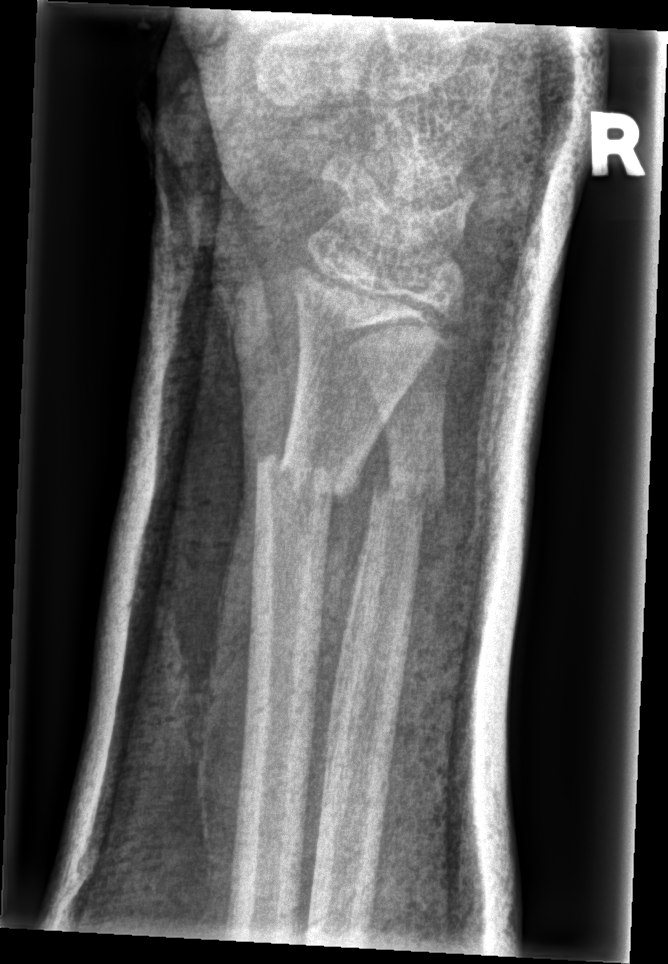 Right wrist plain film | oblique projection | boy, 12.9 yo | cast in situ
* AO/OTA classification: 23-M/3.1.
* Fx identified at bbox(249, 445, 360, 516) bbox(368, 469, 449, 530).